Frontal projection, left wrist XR, image size 573x866. 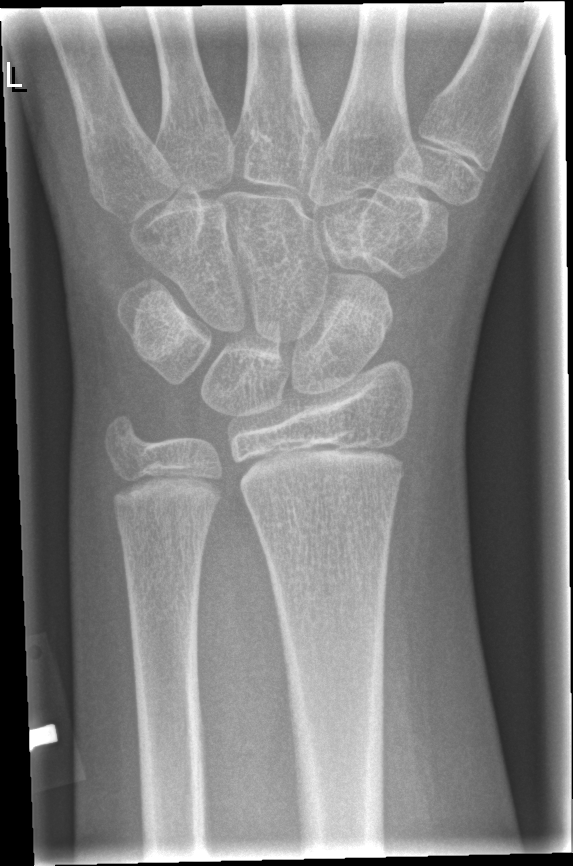 Findings: No fracture annotation.